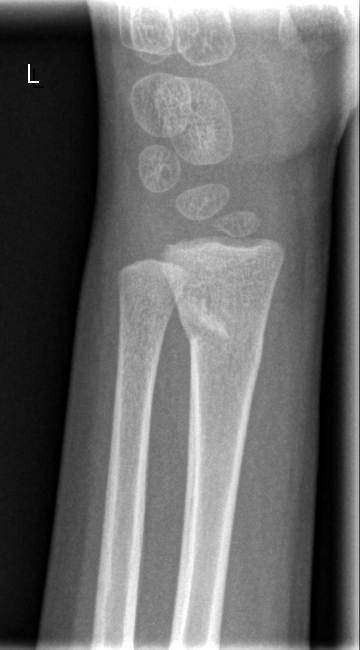 Lt plain radiograph of the wrist | oblique.
FINDINGS — (boxes as x1,y1,x2,y2 (top-left / bottom-right, pixel units)) Fracture classified AO/OTA 23r-M/2.1. Fracture — [x1=174, y1=286, x2=268, y2=369].